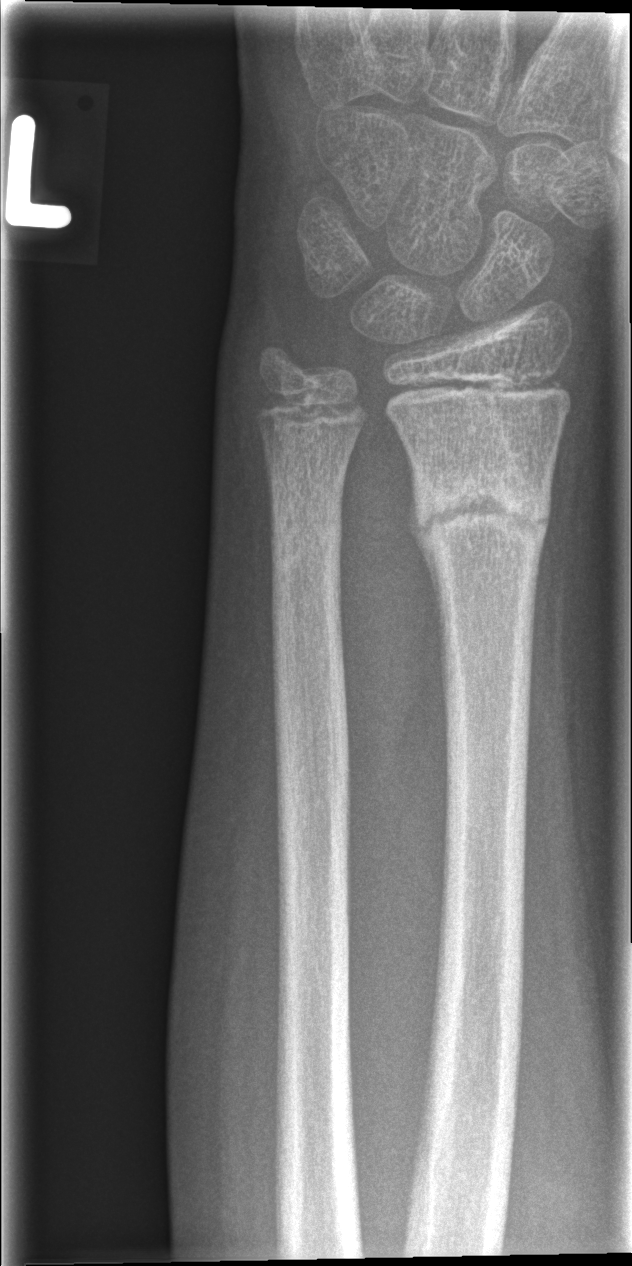
Left pediatric wrist radiograph · posteroanterior projection.
(boxes as x1,y1,x2,y2 (top-left / bottom-right, pixel units))
Q: AO code?
A: AO/OTA classification: 23r-M/3.1; 23u-M/2.1
Q: Locate any fractures.
A: Fractures — 410 460 552 563
  267 509 345 580
Q: Bone density?
A: Reduced bone mineral density
Q: Locate any periosteal reaction.
A: Periosteal new bone — 409 466 451 649